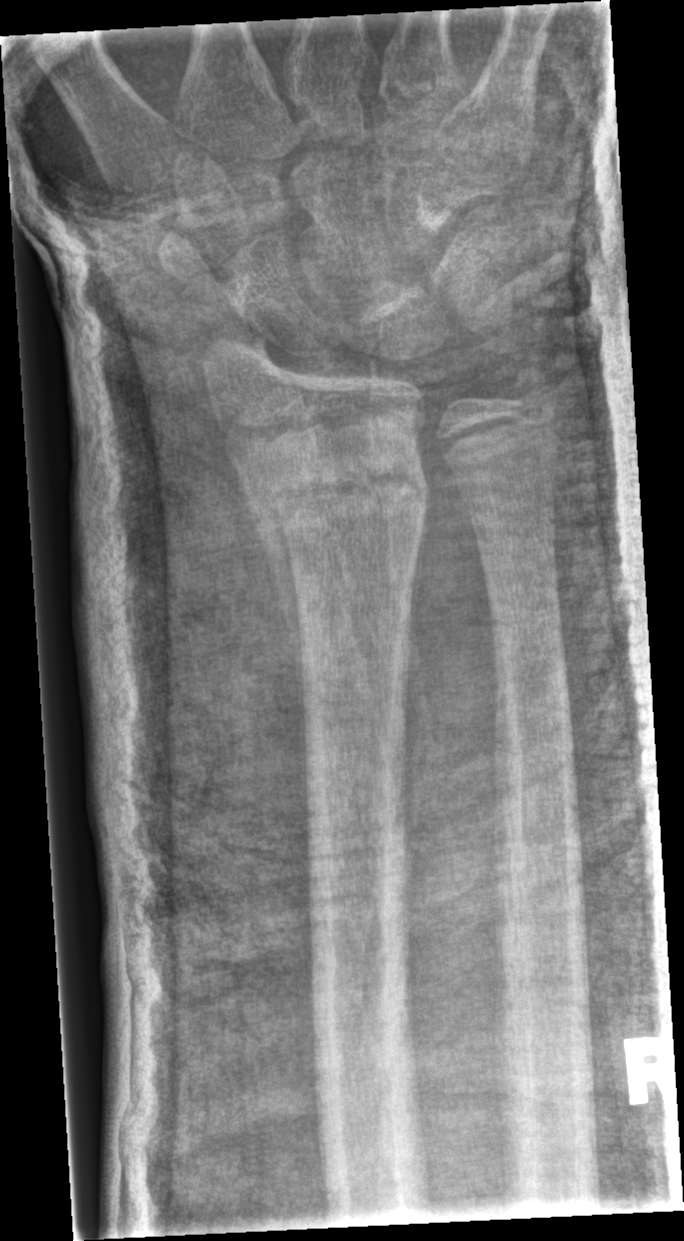 Right pediatric wrist radiograph, PA/AP projection, pediatric patient (boy, age 14.1), cast in situ, 98.5 mm image width, 684x1241:
Periosteal reaction: [245, 492, 309, 846]
Bone fracture: 2 @ [243, 448, 433, 531], [502, 355, 566, 415]
AO classification: 23r-M/3.1; 23u-E/7